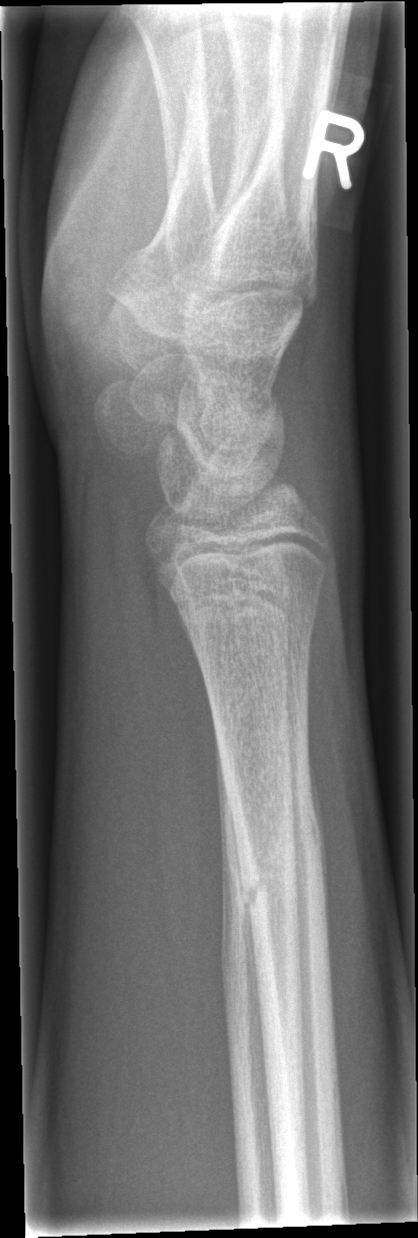

Lat | Rt wrist XR | 13.6y M
Q: AO code?
A: AO code 22r-D/4.1; 23u-E/7
Q: Locate any fractures.
A: Bone fracture identified at 233 811 333 924